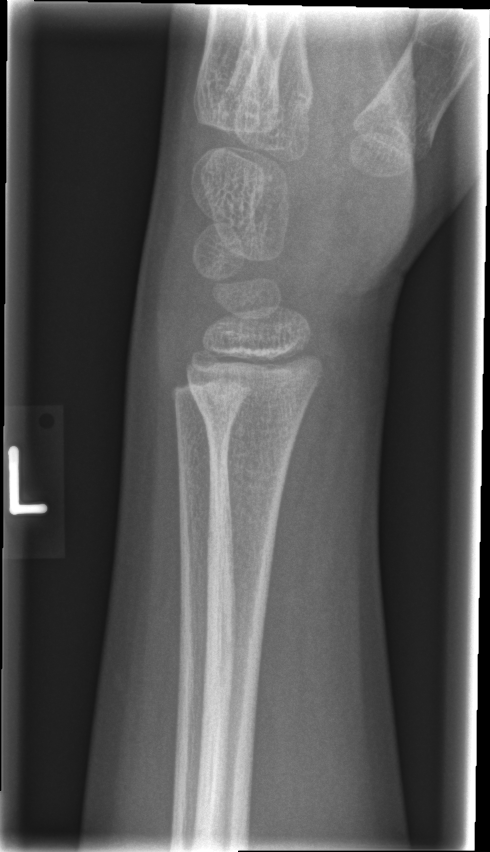
Lateral · Lt pediatric wrist radiograph.
(coordinates are [x1, y1, x2, y2] in image pixels)
bone fracture: 185,378,311,439